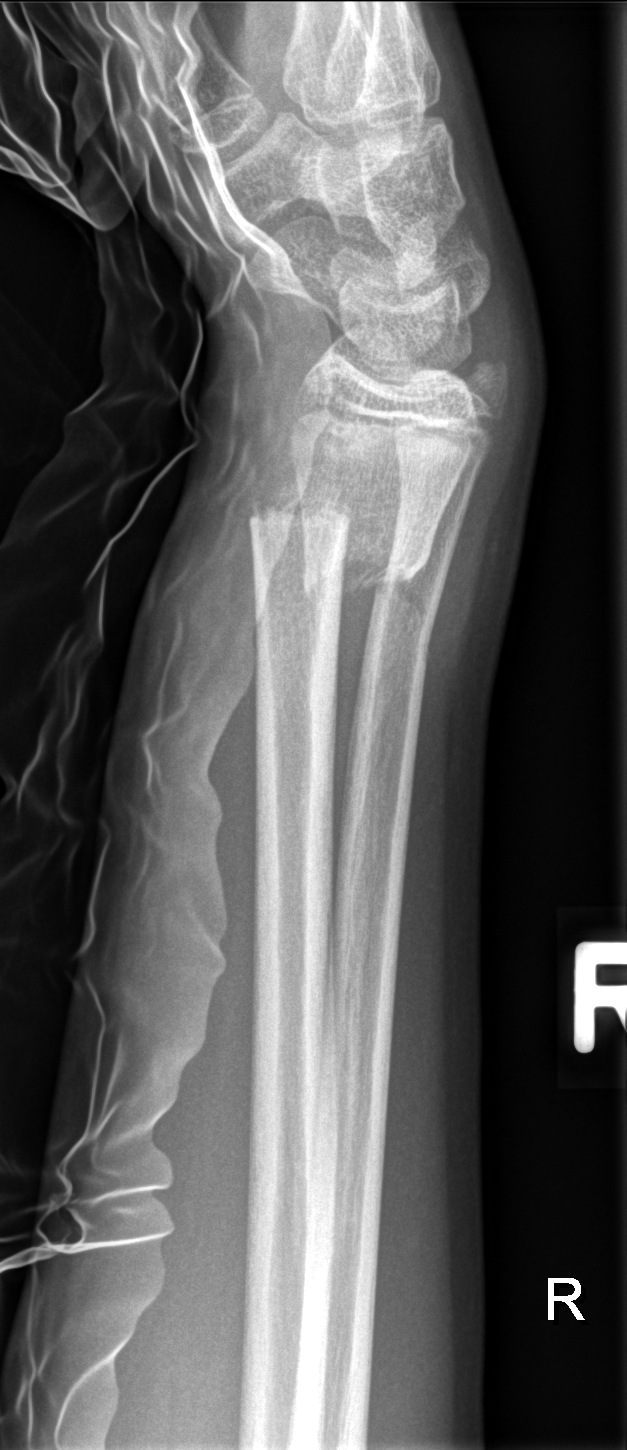

R plain radiograph of the wrist | lat projection | index exam.
AO code 23r-M/3.1; 23u-M/2.1; 23u-E/7.
Bone fractures — (246, 497, 436, 592), (367, 563, 445, 646), (456, 343, 522, 414).